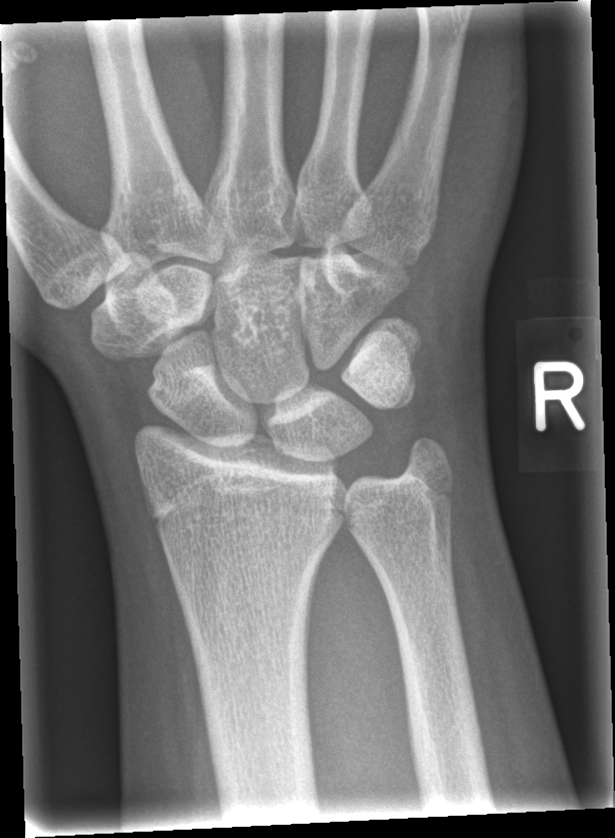
PA/AP view; right wrist radiograph; pediatric patient (girl, age 14.2):
• No fracture bounding box.